PA view, left wrist X-ray, follow-up study, cast in situ, detector: Siemens — 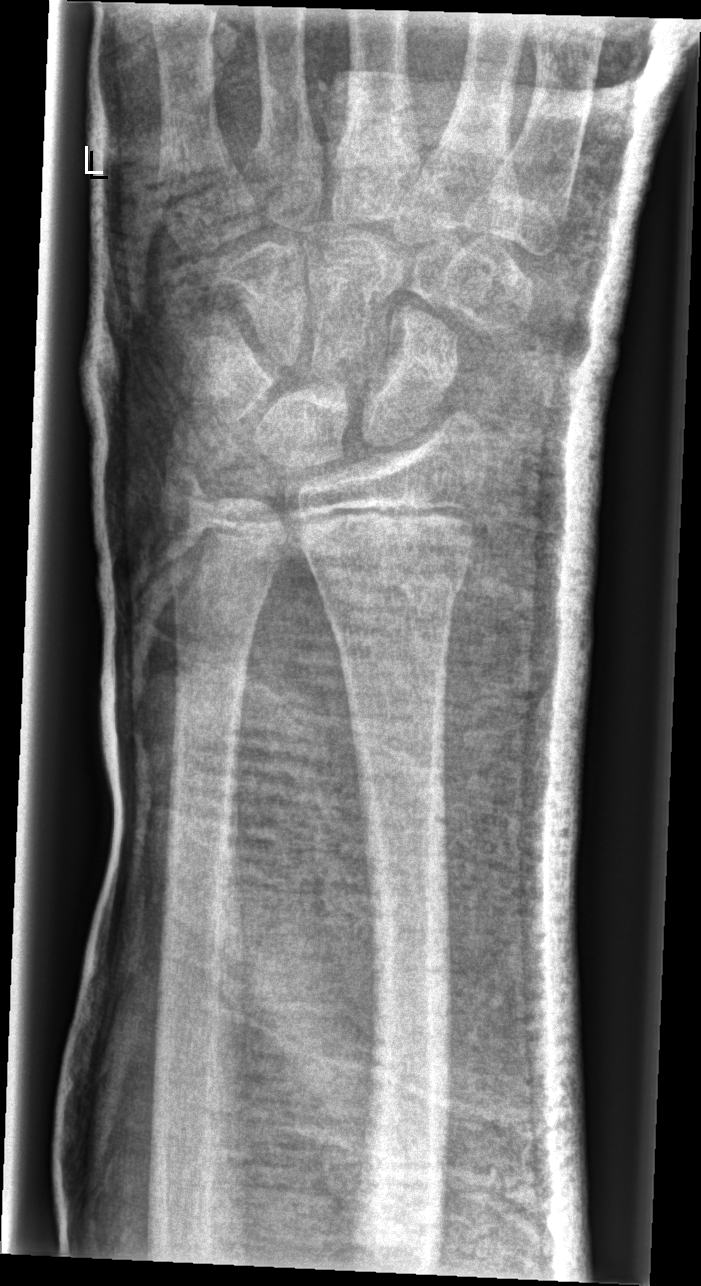 FINDINGS — Two Fx at [306, 540, 470, 608]; [156, 459, 217, 521].